Left wrist X-ray | lat | age 7.8 y, male | 55.3 mm image width.
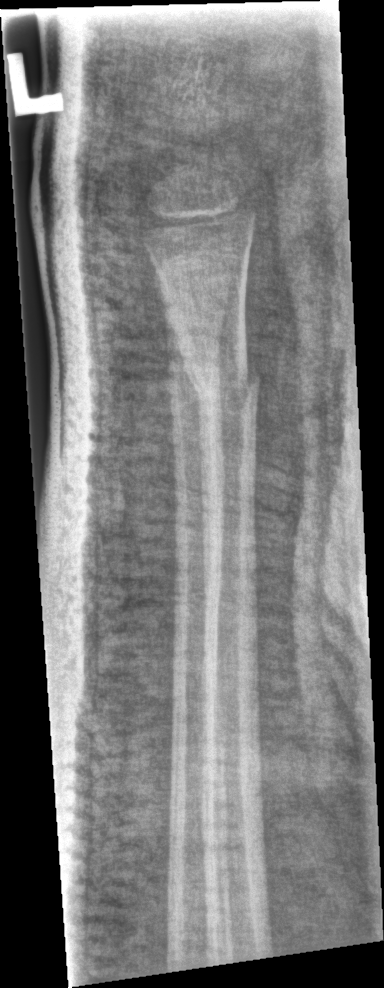
Bounding boxes in image-pixel xyxy.
AO/OTA classification: 23r-M/3.1; 23u-M/2.1.
Fracture: [180, 347, 264, 419].